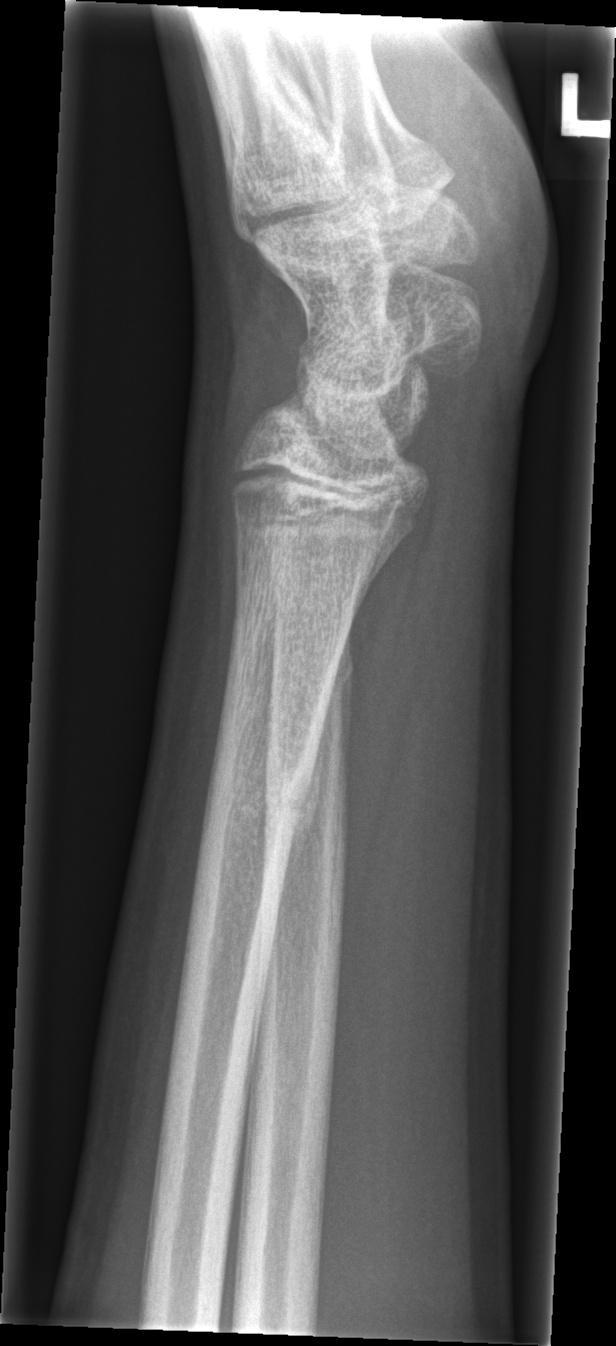
Lateral view, Lt pediatric wrist radiograph, follow-up study —
Findings: (coordinates are [x1, y1, x2, y2] in image pixels) AO/OTA classification: 22r-D/4.1; 23u-M/3.1. Periosteal new bone — (276, 698, 330, 901); (339, 671, 353, 784). Bone fractures — (194, 751, 315, 859); (267, 631, 358, 707).